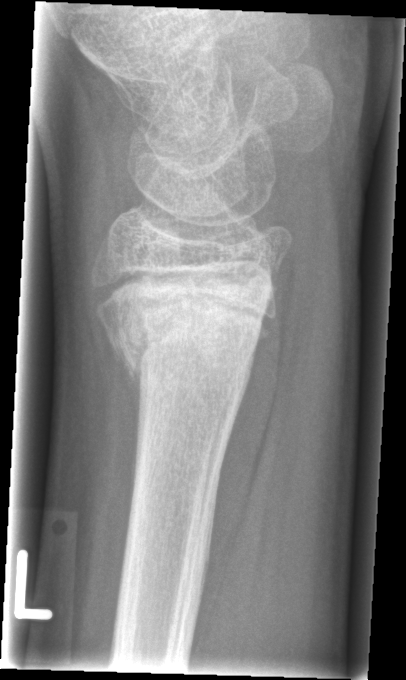 Left wrist pediatric wrist radiograph, lat, 14.2y M, follow-up study:
Periosteal reaction identified at (left=123, top=358, right=140, bottom=436).
One Fx at (left=93, top=266, right=265, bottom=385).